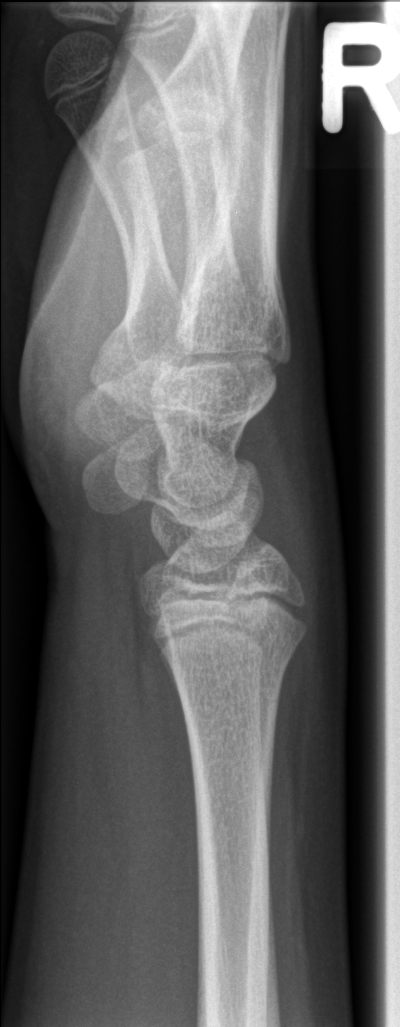
Lat | R wrist plain film:
FINDINGS — AO code 23r-M/2.1. One Fx at (left=165, top=630, right=304, bottom=702).